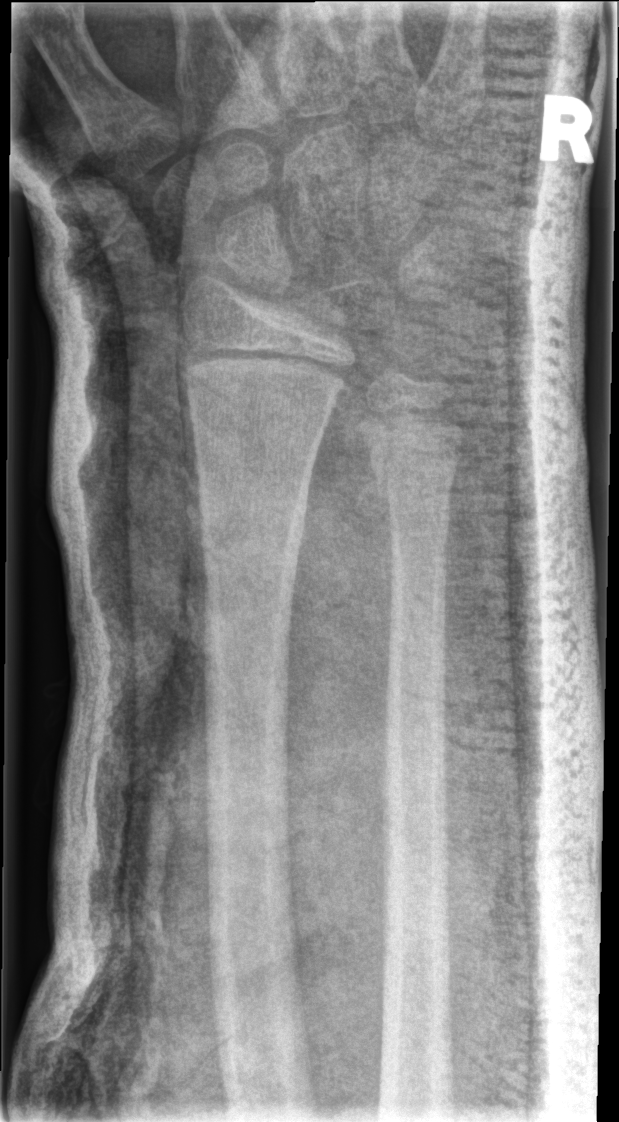 Right wrist plain film; frontal projection; age 9.7 y, boy; follow-up; cast present.
AO code 23u-M/3.1.
Fx: <369,441>-<464,502>.